AP view | right wrist X-ray | boy, 8.9 yo | index exam | findings marked uncertain by the reading radiologist | 76.3 mm image width. 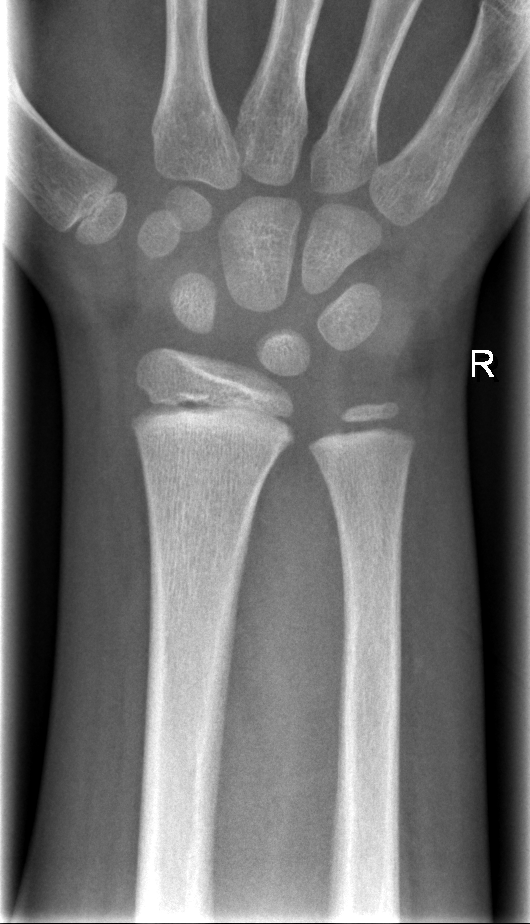
• AO/OTA classification: 23r-M/2.1.
• Fx present but not clearly seen in this view.